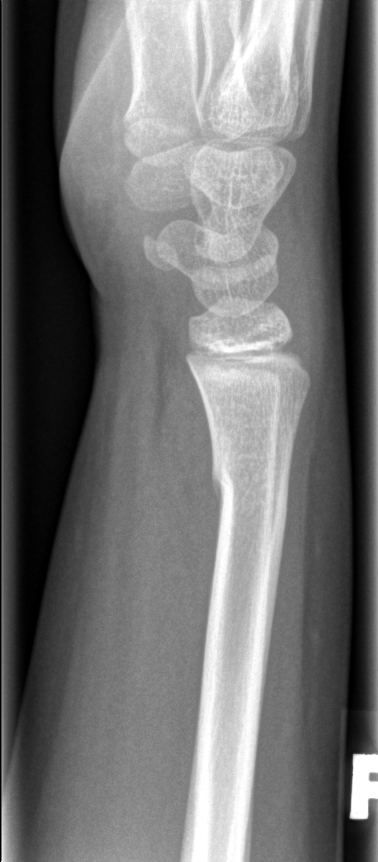
Rt pediatric wrist radiograph · lat · presentation radiograph:
Fx: (left=208, top=443, right=293, bottom=527).